Lt plain radiograph of the wrist · lat · boy, 15.3 yo · in cast

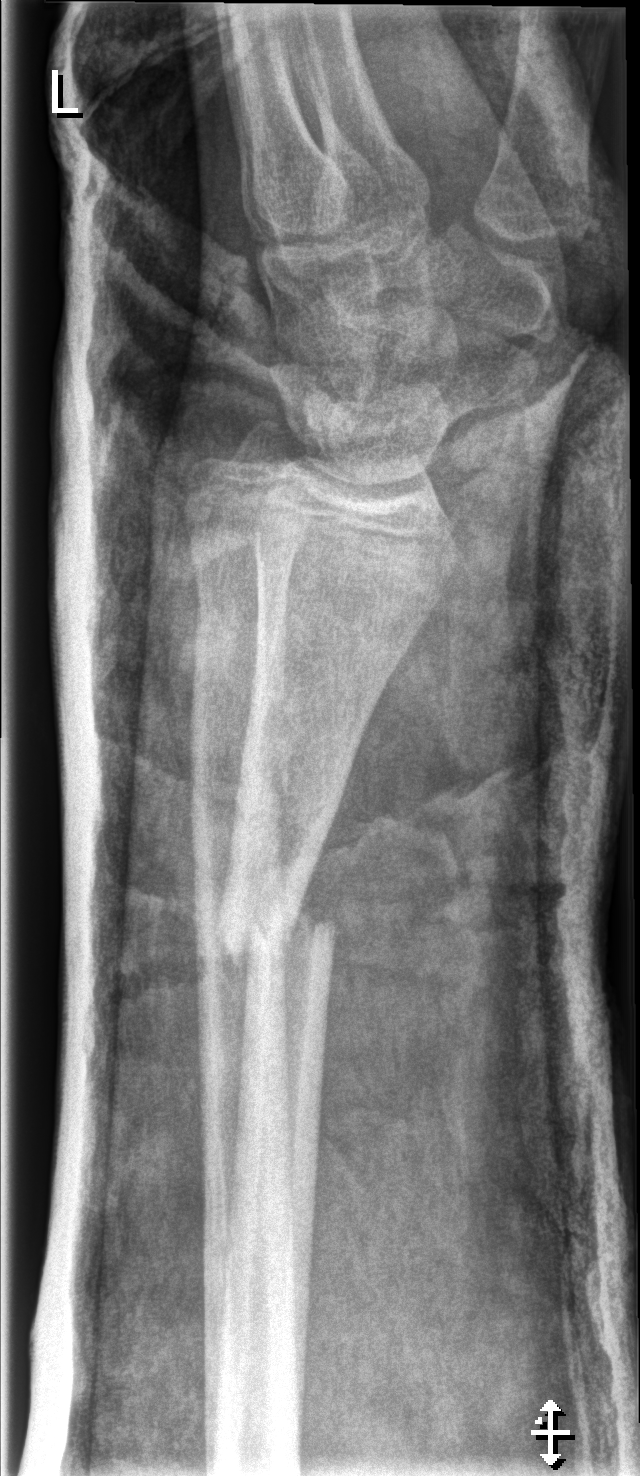
FINDINGS: (boxes as x1,y1,x2,y2 (top-left / bottom-right, pixel units)) Fracture — 211 875 343 977.